PA/AP projection, L wrist XR, 591x918.
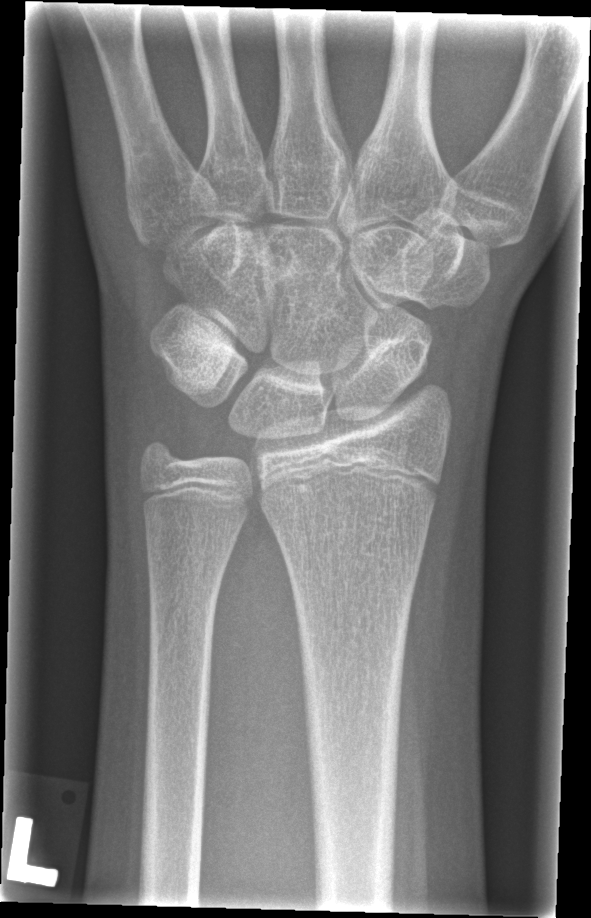

bone fracture = none labeled